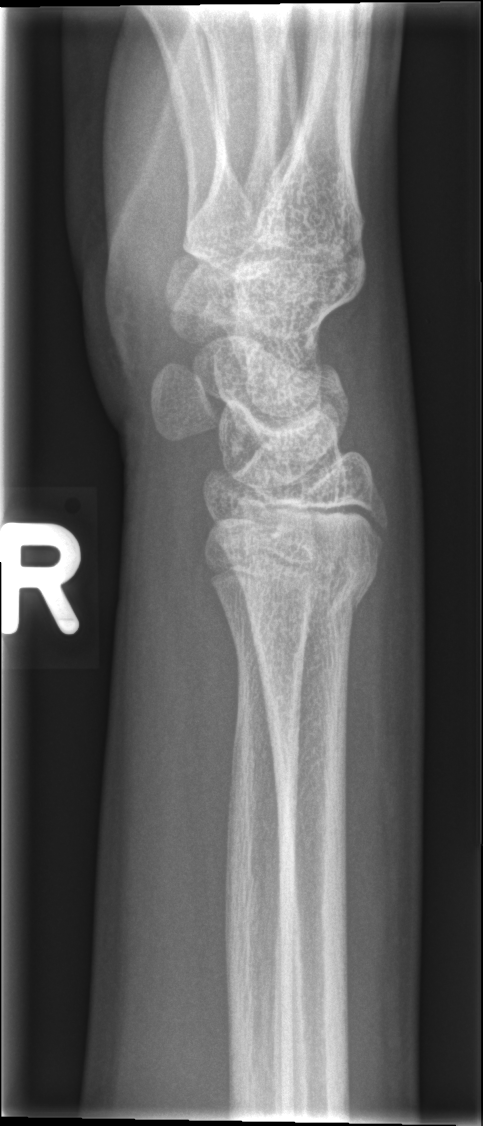
Right wrist XR | lateral view | index exam | detector: Siemens —
Boxes as x1,y1,x2,y2 (top-left / bottom-right, pixel units). AO/OTA classification: 23r-M/2.1. One Fx at [233, 550, 380, 640].